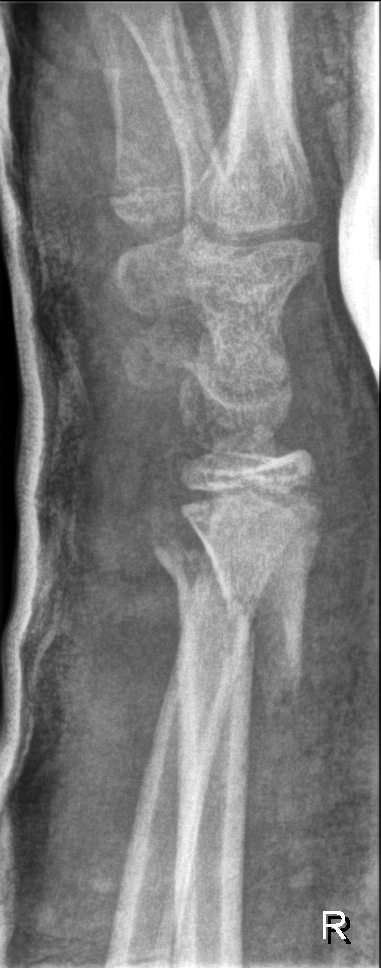

Right wrist XR; lat:
* Bone fracture identified at 142 522 317 724.